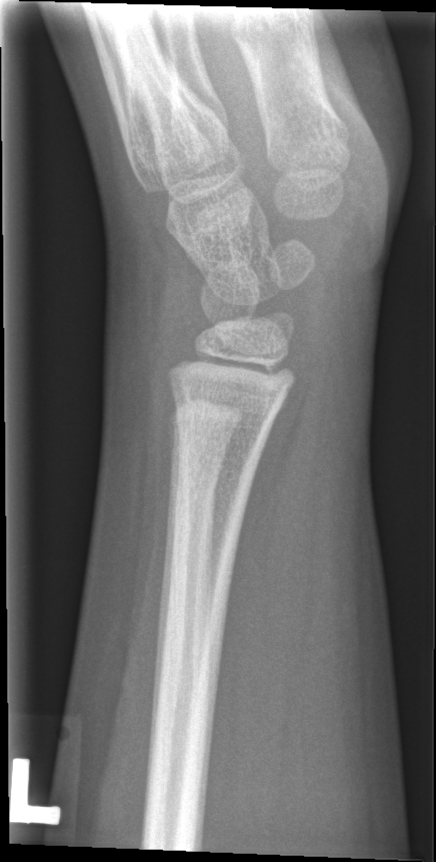 Lat view | L wrist X-ray
fracture: none labeled